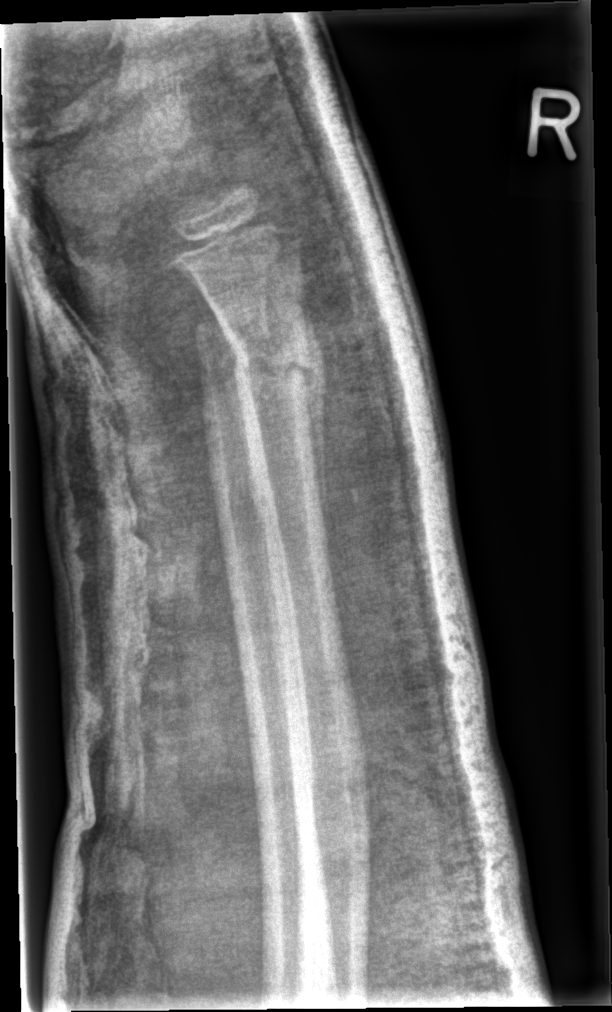
Right wrist radiograph | lat view | detector: Siemens | 612x1012.
Periosteal reaction: bbox(298, 267, 330, 557). Bone fracture: bbox(226, 320, 318, 409).